PA/AP view; R wrist plain film — 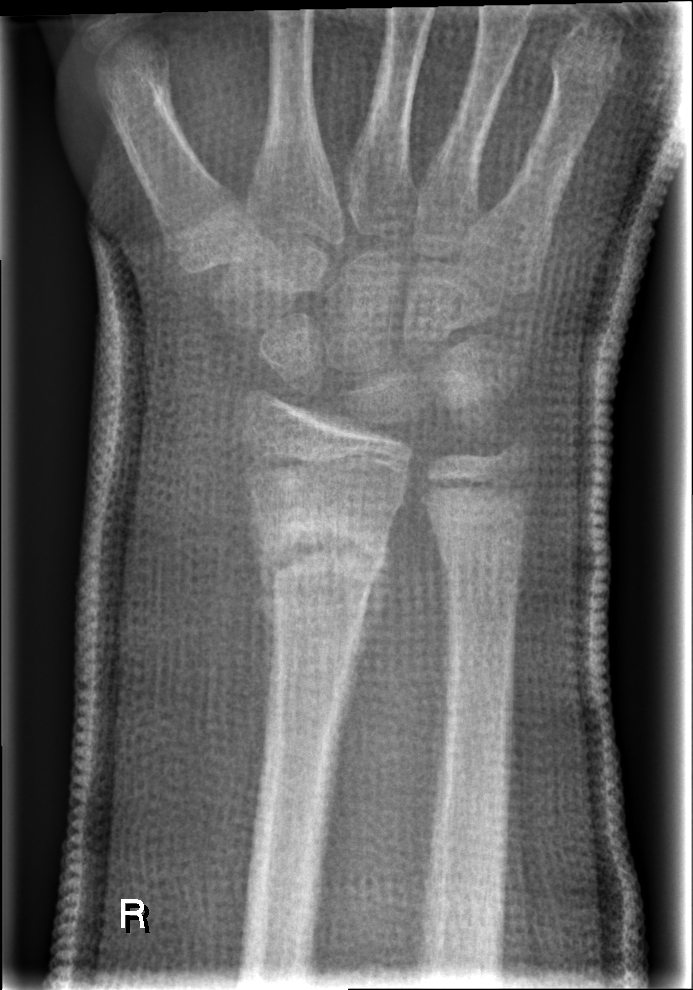
Q: Is there periosteal reaction?
A: Periosteal reaction — 338 507 398 748; 247 488 276 698
Q: Is there a fracture?
A: Bone fracture identified at 241 494 399 615 | 435 510 531 604